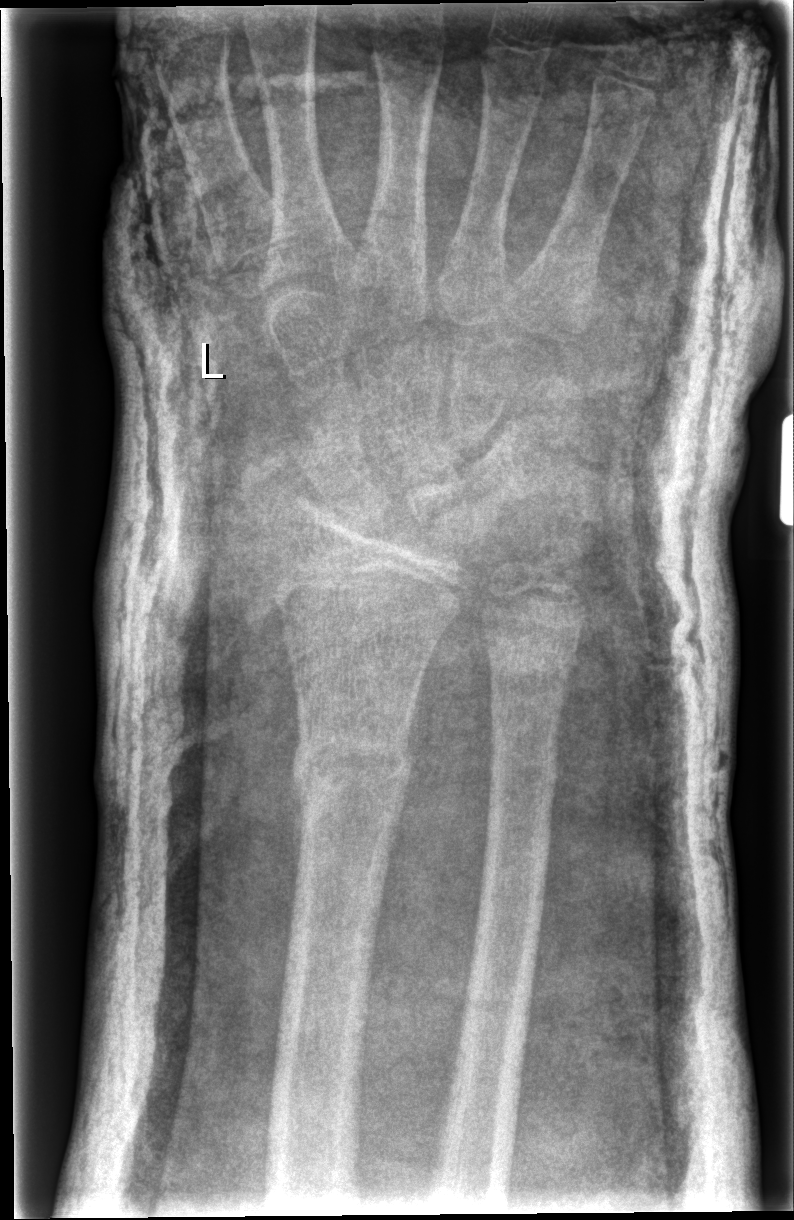

AP · L plain radiograph of the wrist · age 11.6 y, male · 114.3 mm image width
(coordinates are [x1, y1, x2, y2] in image pixels)
Bone fracture = 2 @ <483,665>-<569,777>, <288,729>-<416,804>
AO/OTA = 23r-M/3.1; 23u-M/2.1